Posteroanterior view | Lt wrist radiograph | 15-year-old female | diagnosis uncertain | 719 x 1046 px.

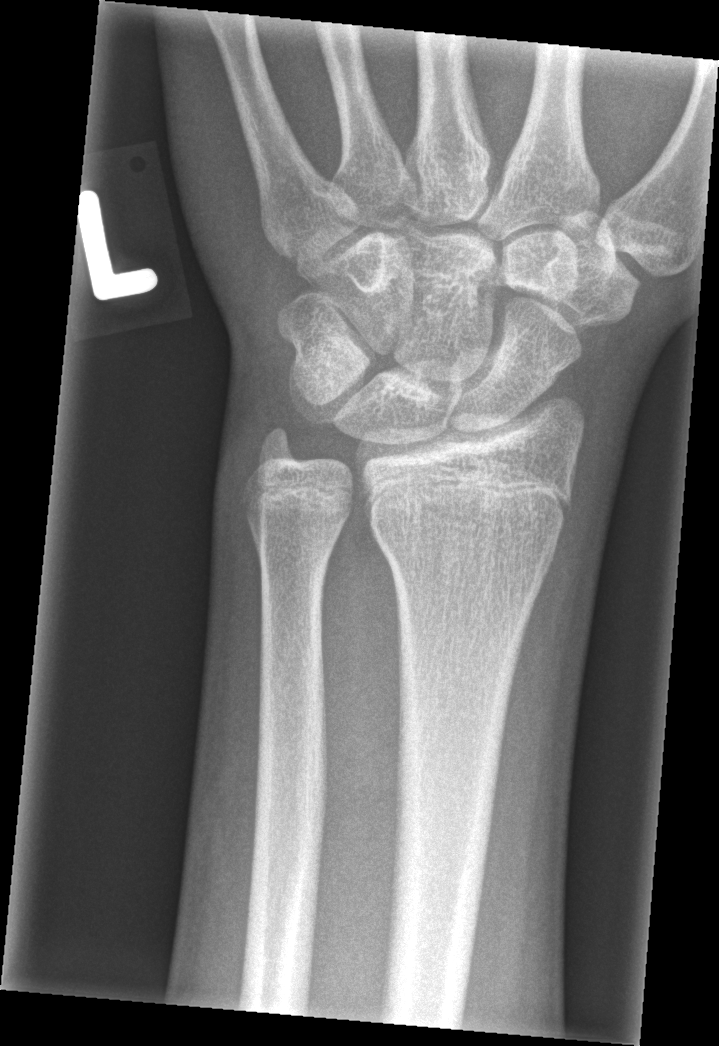

Bone fracture = none labeled